Lateral projection · R wrist radiograph · Siemens · image size 608x1402
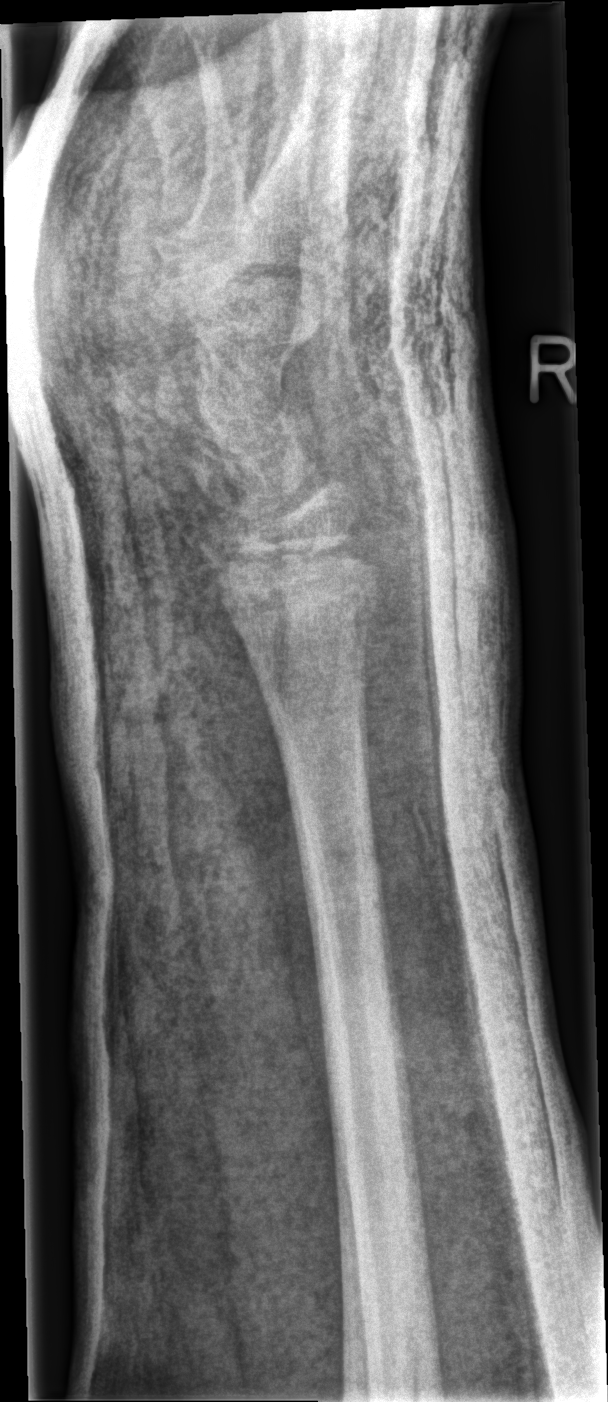

AO/OTA = 23r-M/3.1
Fx = 217,548,387,655
Periosteal reaction = 349,579,379,809